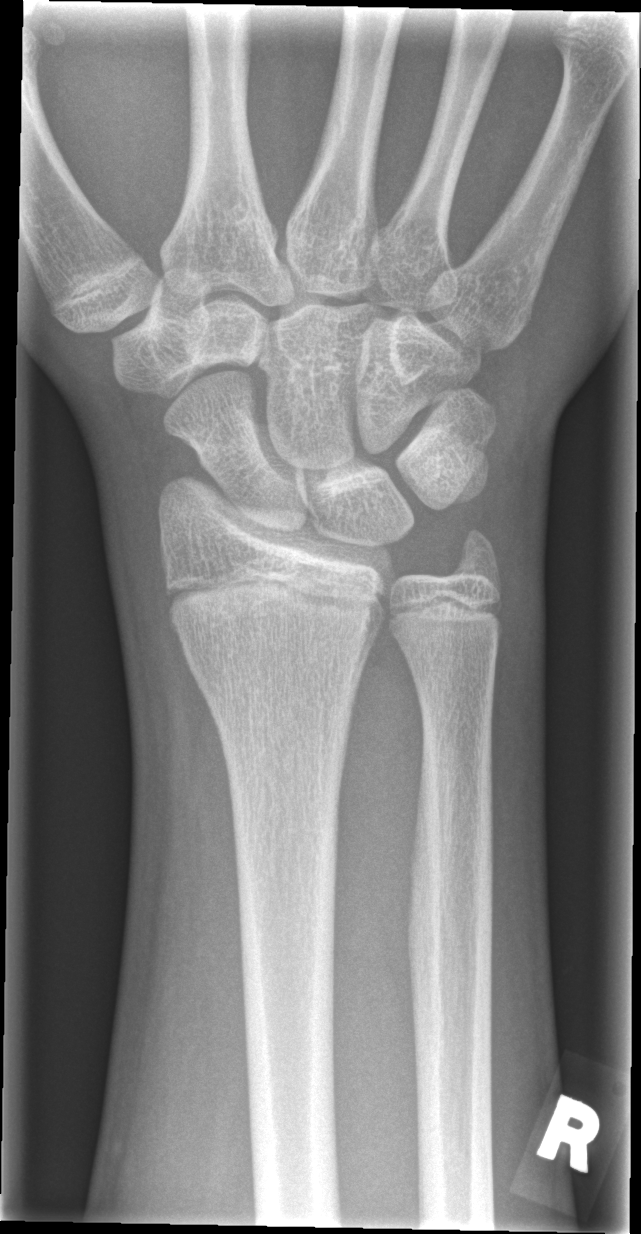 Posteroanterior · right wrist radiograph · pediatric patient (boy, age 14.5) · initial study —
Fracture = none labeled